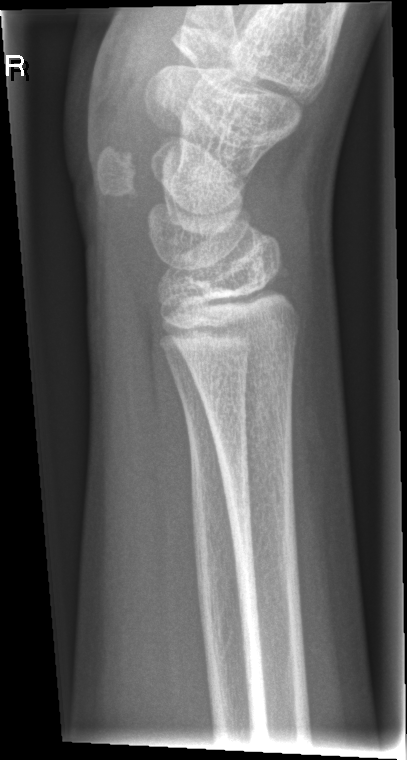
Lateral · right wrist XR · 10.1y F · 407x760.
{
  "fracture": "none labeled"
}